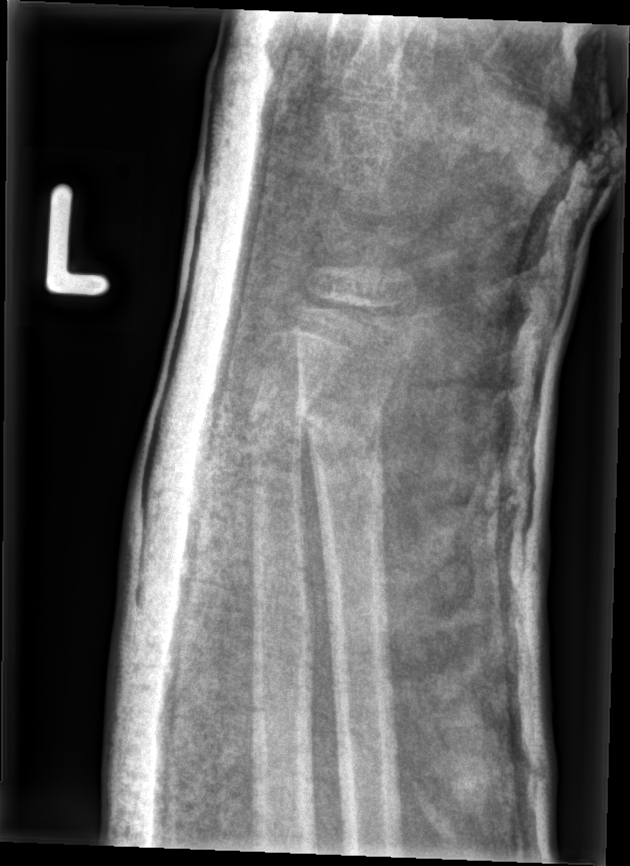
Lat · L wrist XR
FINDINGS: Bone fracture identified at [294, 398, 387, 459] [245, 403, 308, 457]. AO/OTA classification: 23-M/3.1.